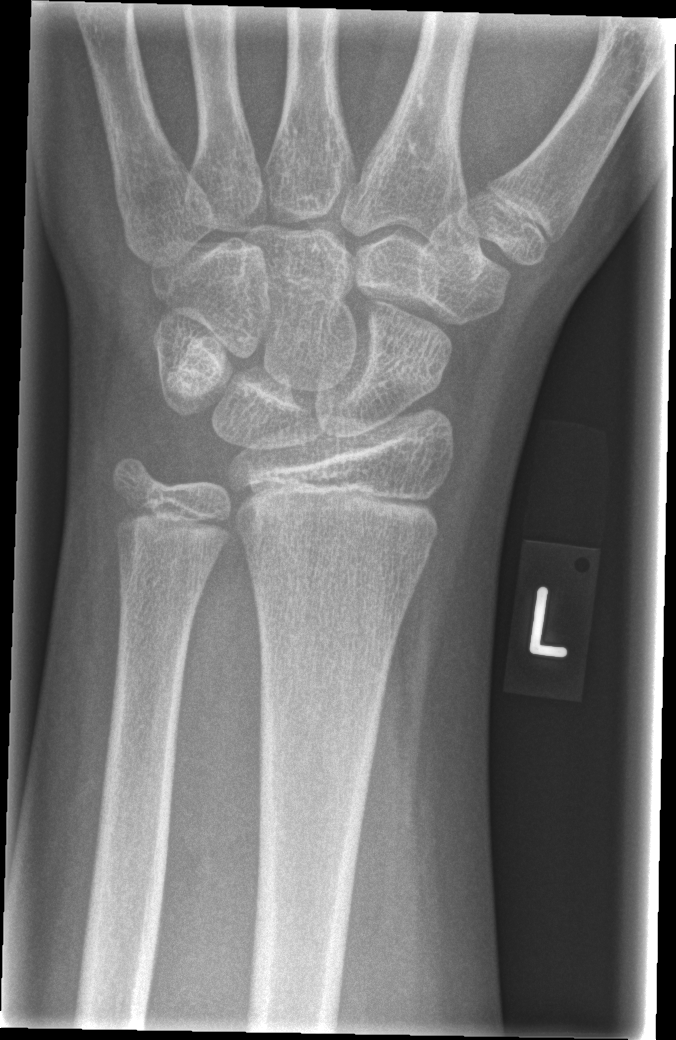
Left wrist plain film, posteroanterior view.
Q: Locate any fractures.
A: No Fx annotated